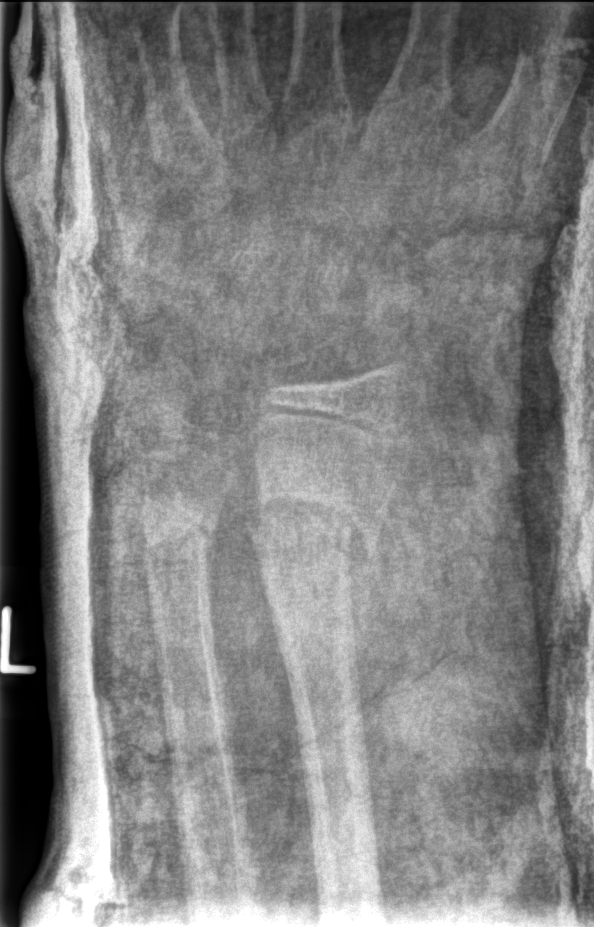 PA; left wrist plain film; 8.7y M.
Bone fracture: <245,477>-<381,577> <137,510>-<218,569>.